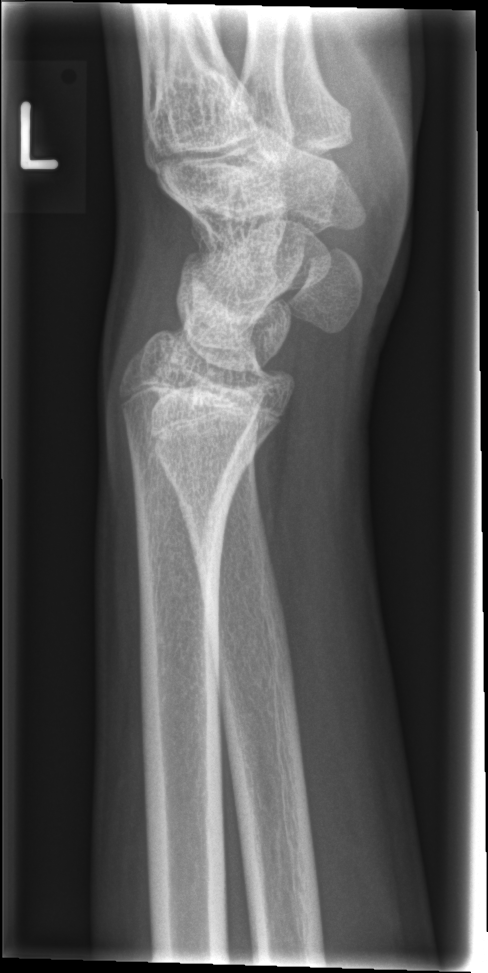

Left pediatric wrist radiograph | lat view | girl, 16.9 yo:
No Fx annotated.